Left wrist radiograph | PA/AP projection | male, 6.8 yo | acquired on Siemens

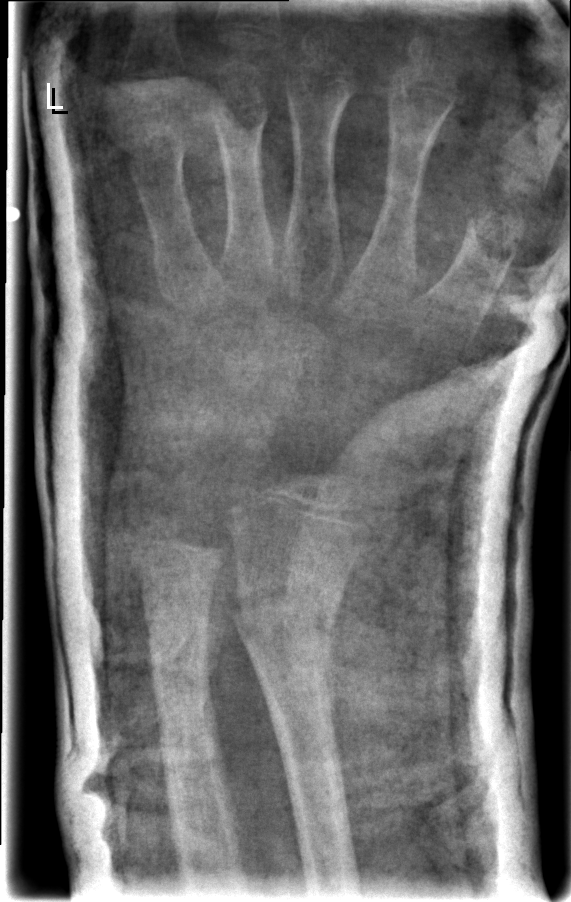
* Boxes as x1,y1,x2,y2 (top-left / bottom-right, pixel units).
* Fracture classified AO/OTA 23-M/3.1.
* Bone fractures — 231 567 344 653
  143 614 218 704.